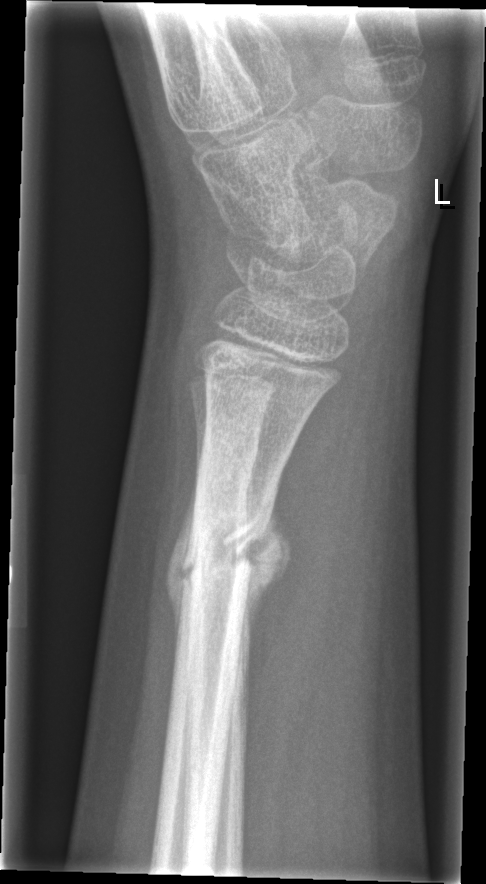
Lat projection · left wrist plain radiograph of the wrist · image 70.0 mm wide.
AO classification: 23r-M/3.1; 23u-M/2.1
periosteal reaction: [242, 495, 291, 657] [166, 451, 201, 672]
osteopenia: present
Fx: 1 @ [165, 515, 286, 605]